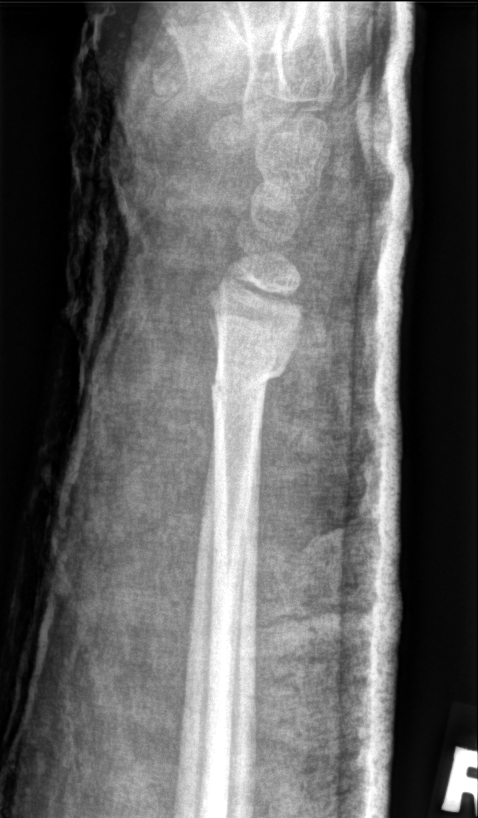 Lateral; R wrist radiograph; cast in situ; 478 by 818 pixels.
Coordinates are [x1, y1, x2, y2] in image pixels. Bone fracture — [206, 355, 292, 403].